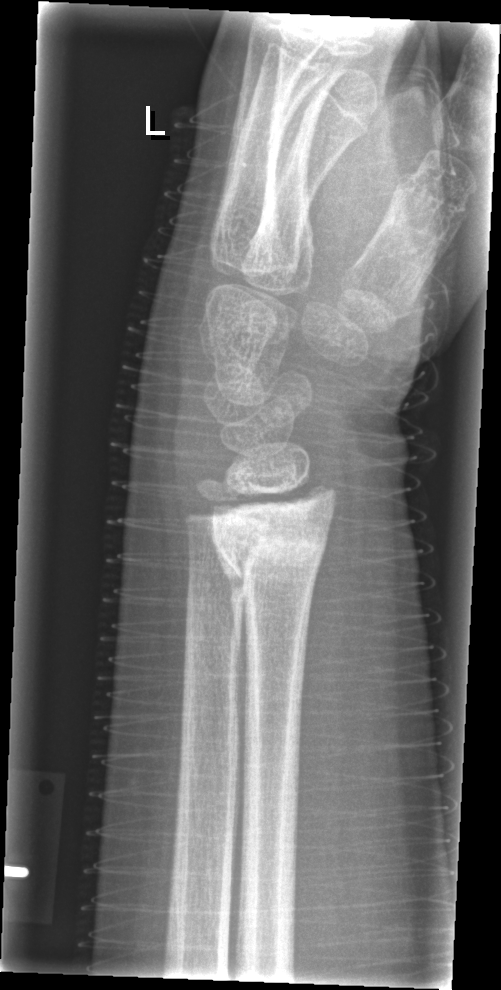
Lat projection · Lt pediatric wrist radiograph · 7.6y F · Siemens:
One bone fracture at (left=207, top=475, right=338, bottom=593).
Periosteal thickening identified at (left=211, top=518, right=249, bottom=695).
Fracture classified AO/OTA 23r-E/2.1.